PA/AP projection; R pediatric wrist radiograph; 10.1-year-old female; 508 x 973 px 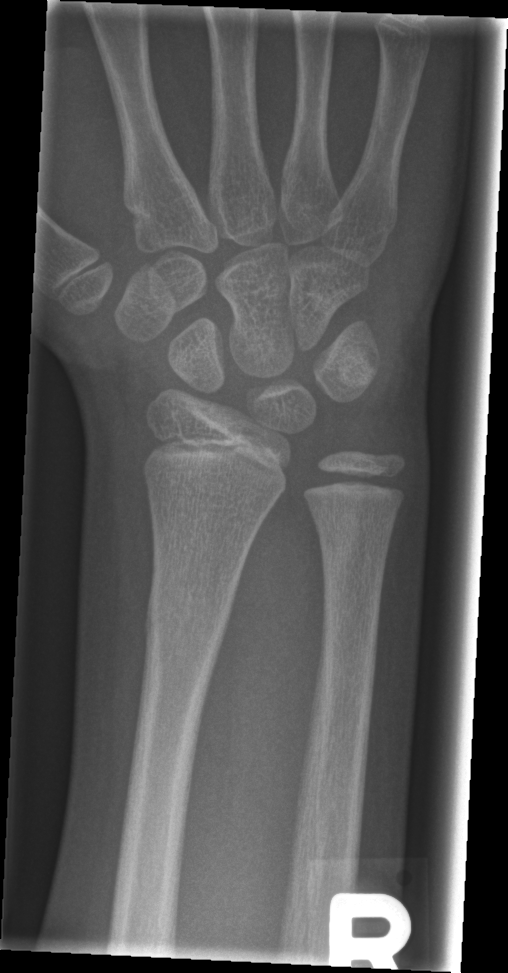 Q: Any fracture seen?
A: Bone fracture identified at <142,571>-<241,654>
Q: AO code?
A: AO code 23r-M/2.1